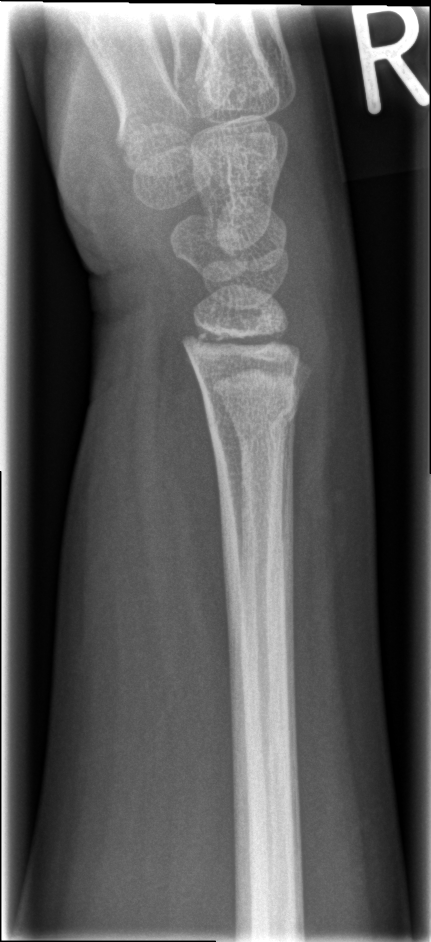

R pediatric wrist radiograph; lateral; 431 by 942 pixels.
Coordinates are [x1, y1, x2, y2] in image pixels.
One pronator quadratus fat-pad sign at 150,322,231,708.
Bone fracture: 203,383,303,434.